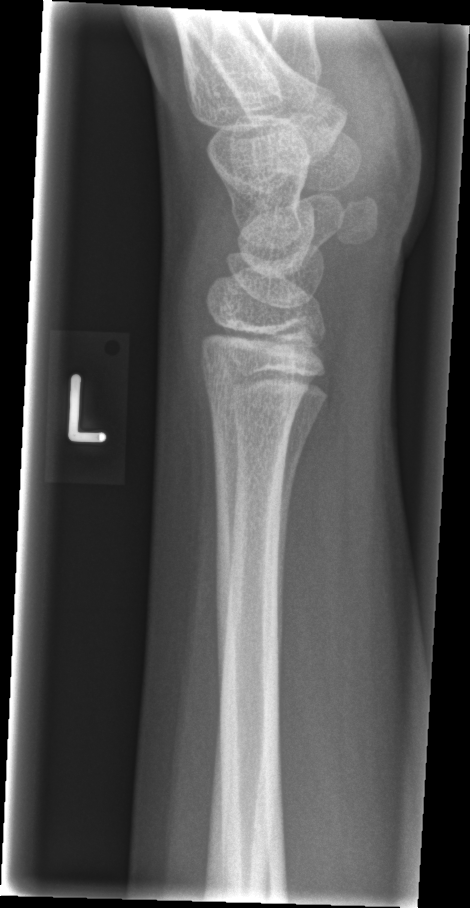 Lateral view, Lt wrist X-ray —
Fx: none.